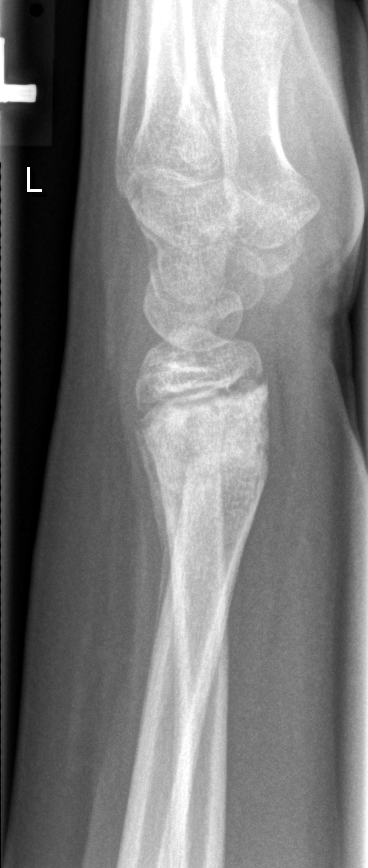
Left wrist X-ray; lateral; girl, 11.3 yo —
* Reduced bone mineral density.
* AO code 23r-M/3.1; 23u-M/2.1; 23u-E/7.
* Fx — [135, 380, 277, 507].